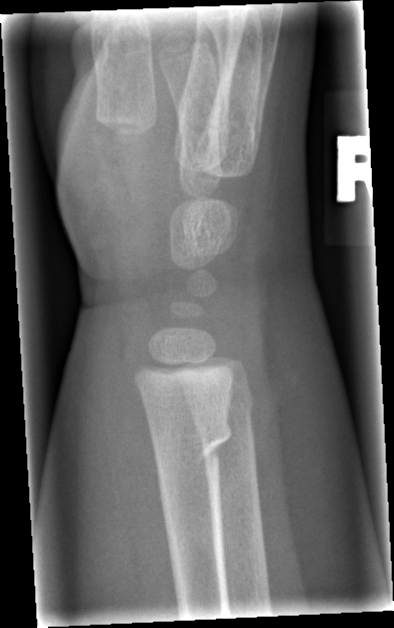
Lateral projection | right wrist radiograph | female, 2.6 yo | presentation radiograph:
* Pixel coordinates, top-left origin, xyxy.
* Bone fracture identified at bbox(146, 405, 235, 485); bbox(184, 380, 260, 434).